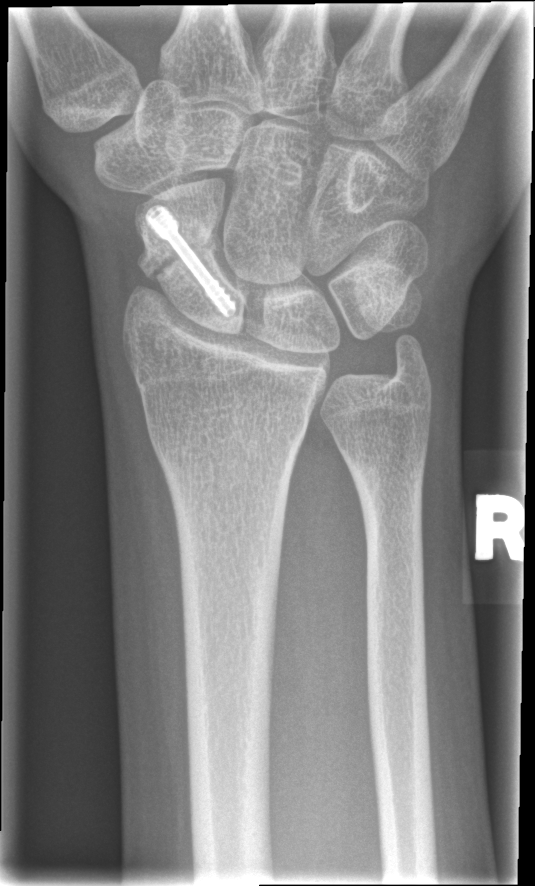

Rt pediatric wrist radiograph; posteroanterior projection.
(pixel coordinates, top-left origin, xyxy)
Q: What is the AO/OTA classification?
A: AO code 72B(b)
Q: Any metal present?
A: Metallic hardware: (left=142, top=201, right=243, bottom=322)
Q: Fracture present?
A: One Fx at (left=137, top=226, right=228, bottom=287)